Lat projection | left plain radiograph of the wrist

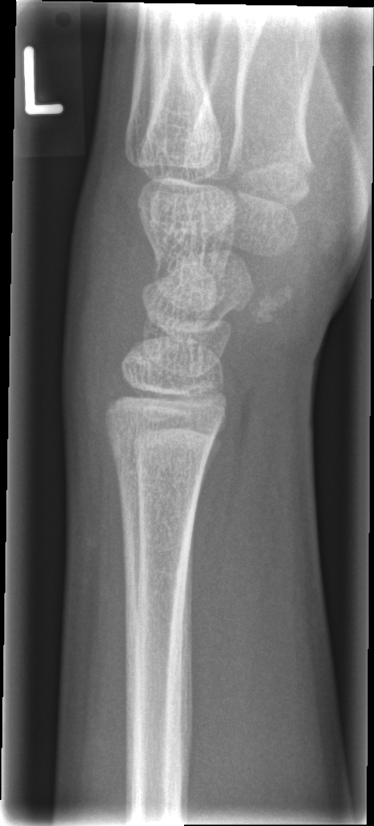 (boxes as x1,y1,x2,y2 (top-left / bottom-right, pixel units))
Q: Is there a fracture?
A: Fracture: none labeled
Q: Is there soft-tissue abnormality?
A: One soft-tissue swelling at <60,169>-<153,443>